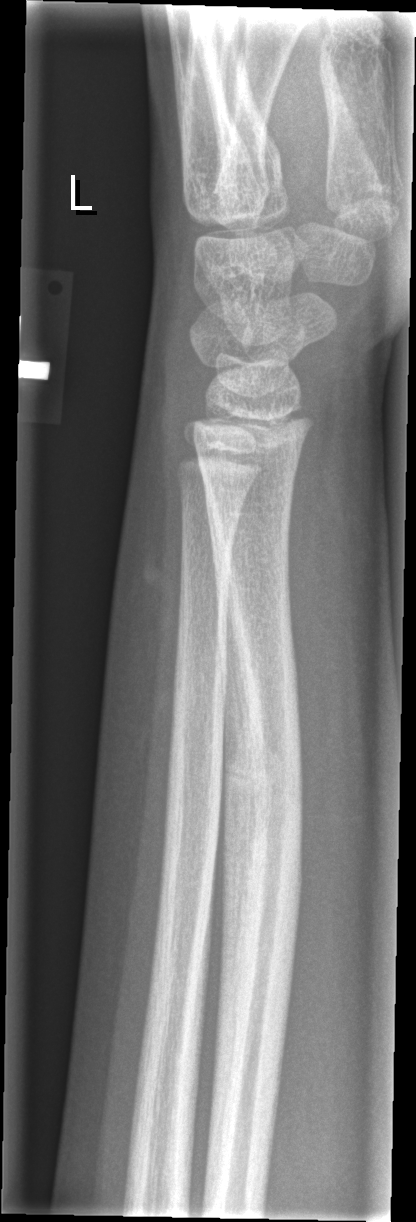 Lateral | L wrist XR:
Fracture identified at [220, 681, 308, 874]. Periosteal new bone: [213, 654, 253, 1195]. AO/OTA classification: 22r-D/1.1.